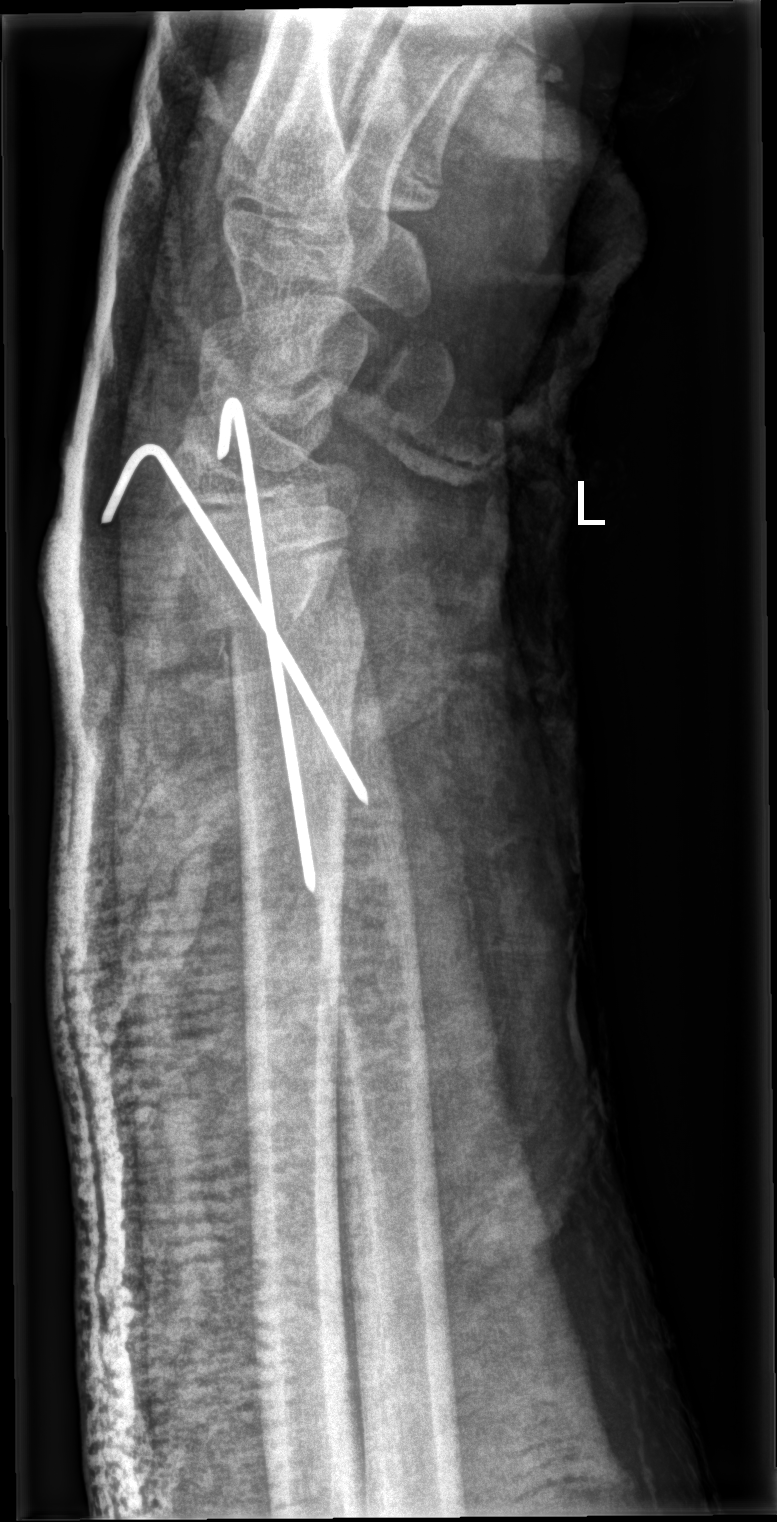
Lat projection · Lt plain radiograph of the wrist
One hardware at 97,393,367,899.
Fx — 192,562,374,649.
AO/OTA classification: 23r-M/3.1; 23u-M/2.1.